Posteroanterior projection, left pediatric wrist radiograph
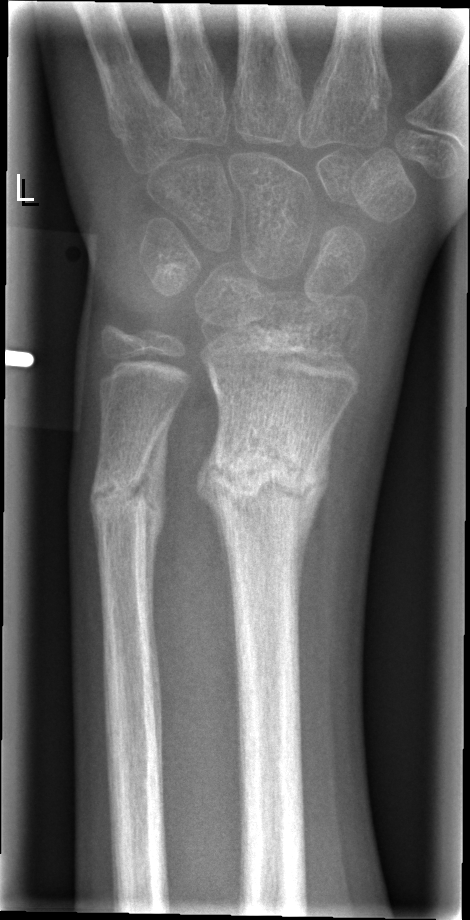 FINDINGS: (coordinates are [x1, y1, x2, y2] in image pixels) Fracture classified AO/OTA 23-M/3.1. Fx identified at [200, 426, 328, 535] [85, 462, 154, 524]. Three periosteal reaction at [294, 437, 330, 587]; [144, 428, 168, 601]; [197, 438, 228, 566].